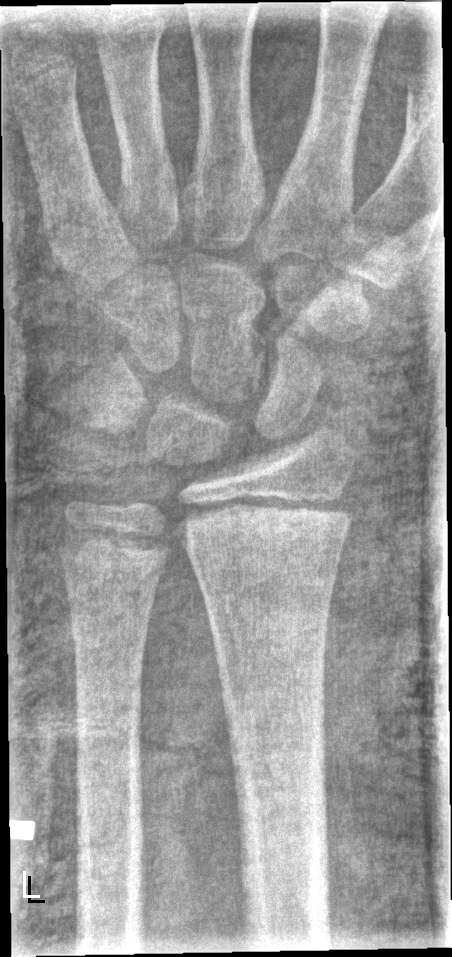

PA | L wrist X-ray | follow-up | cast in situ | image width 65.1 mm | 452 x 957 px
Fx: present but not clearly seen in this view